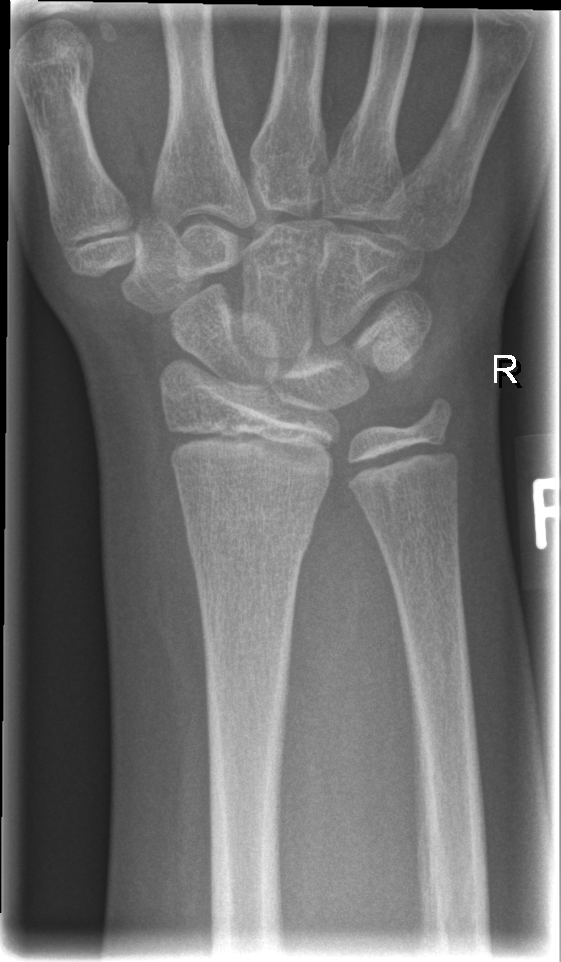 PA projection, right wrist X-ray, girl, 10.9 yo, 561 x 962 px.
Fx identified at (left=182, top=506, right=318, bottom=565).